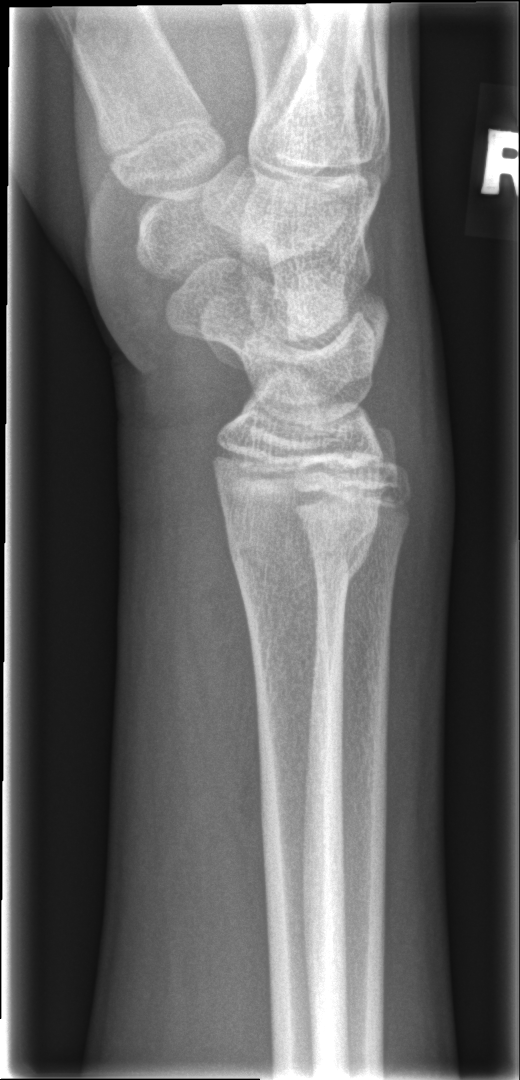

Lat · Rt wrist radiograph:
ao: 23r-M/2.1; 23u-E/7
fracture: 1 @ bbox(217, 494, 385, 602)